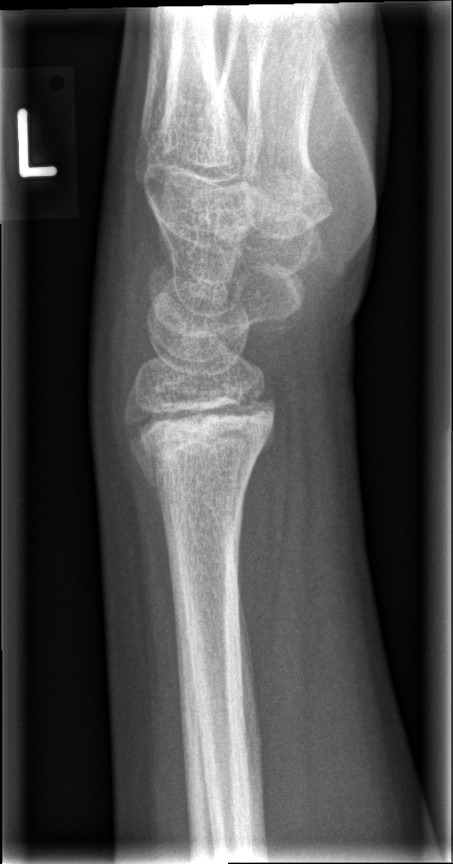

Left wrist radiograph · lateral view —
FINDINGS: AO/OTA classification: 23r-E/2.1. Fracture — <119,390>-<278,496>.